AP view | left wrist plain film | initial study.
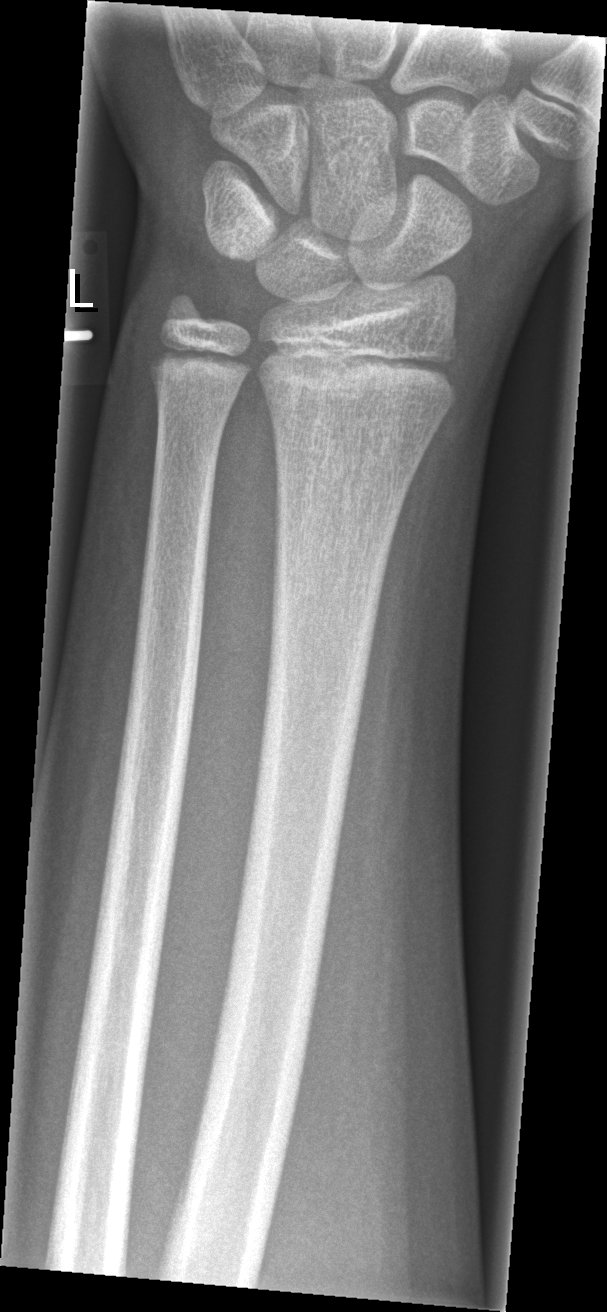

Fx = none labeled